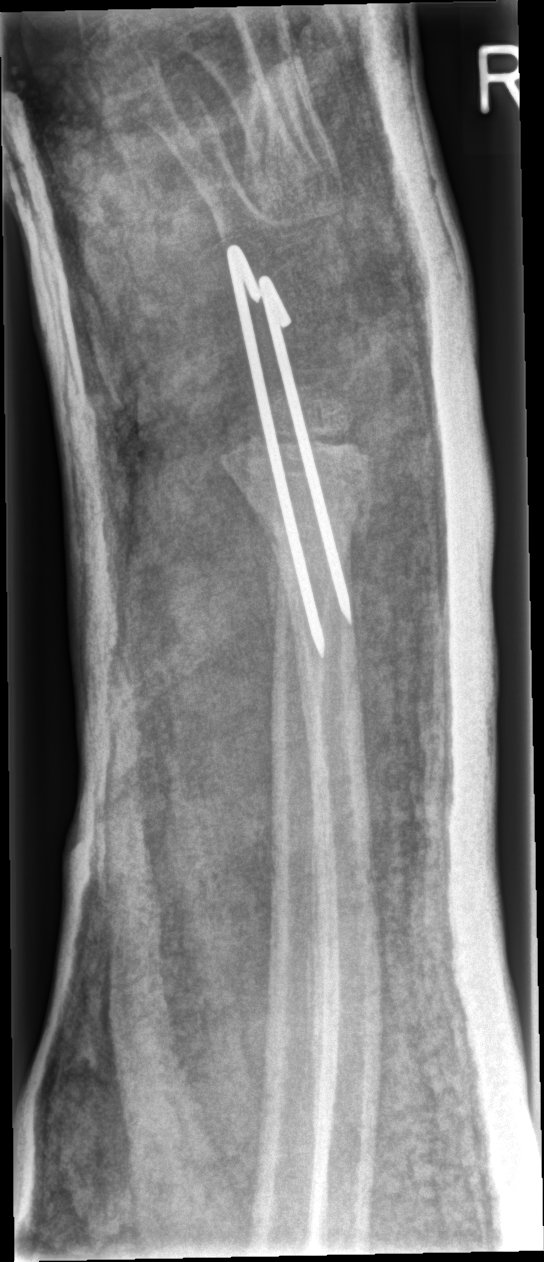 Right wrist radiograph | lateral view | age 7.9 y, male | detector: Siemens —
Pixel coordinates, top-left origin, xyxy. Bone fracture — bbox(237, 457, 379, 559). Hardware identified at bbox(226, 245, 325, 659), bbox(258, 276, 351, 626).